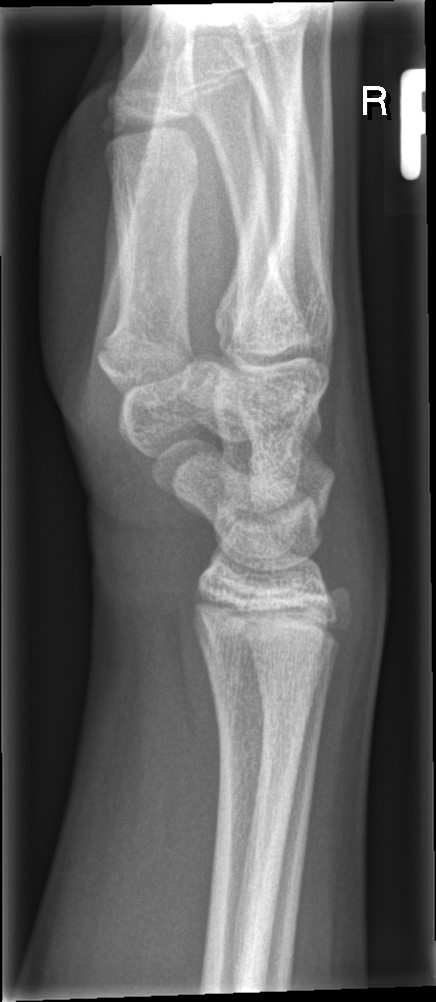 Lat projection | R wrist radiograph | age 11.7 y, girl | Siemens:
FINDINGS — No Fx annotated.